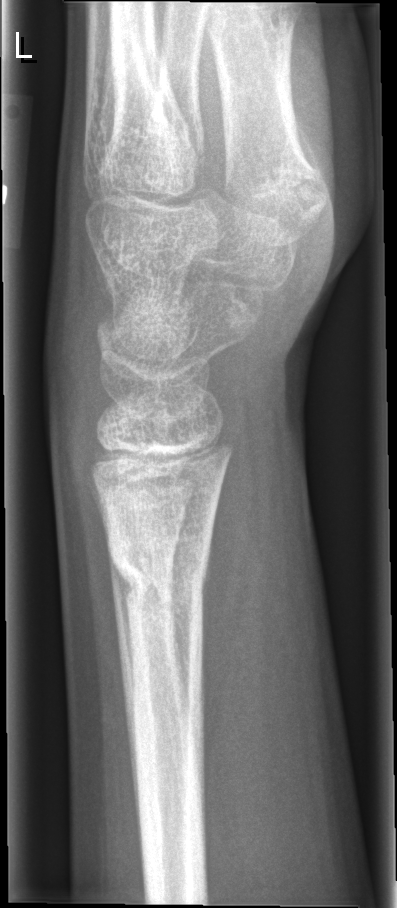
Left wrist plain film; lat view; Siemens; 397x908
(pixel coordinates, top-left origin, xyxy)
bone fracture: 1 @ [105, 524, 216, 617]
osteopenia: present